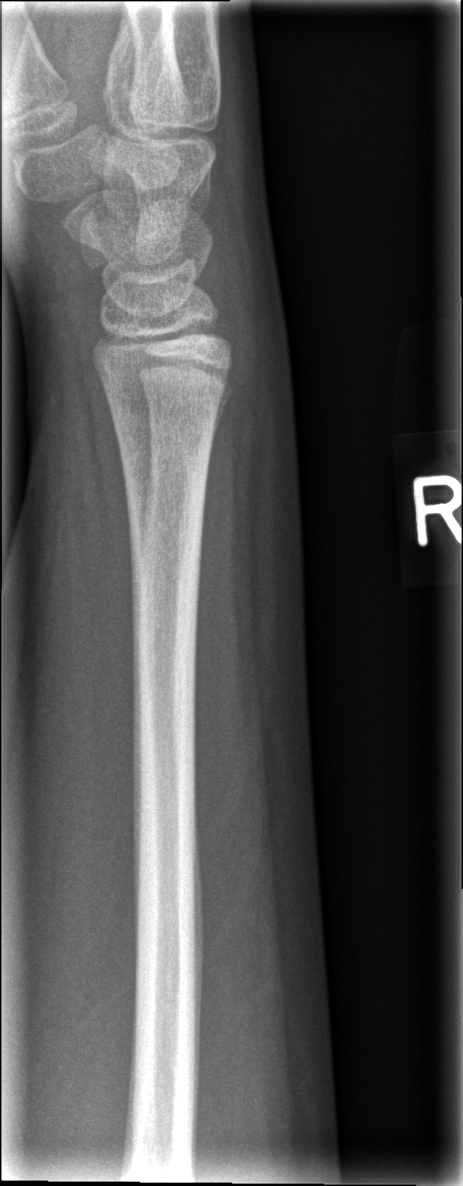 R plain radiograph of the wrist | lateral | index exam | image 66.7 mm wide | 463 by 1186 pixels
FINDINGS — Fracture: none labeled.